Lt plain radiograph of the wrist; PA/AP; age 10.2 y, male; cast present; 558 by 1150 pixels — 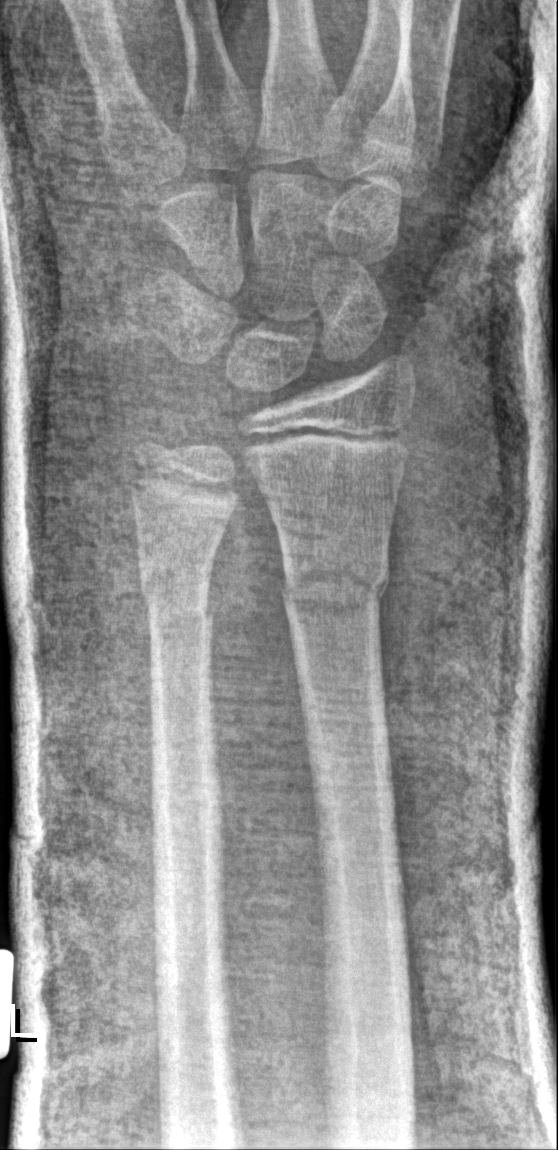

Fractures — bbox(275, 547, 393, 621); bbox(136, 554, 218, 633). AO/OTA classification: 23-M/3.1.